R wrist plain film · posteroanterior —

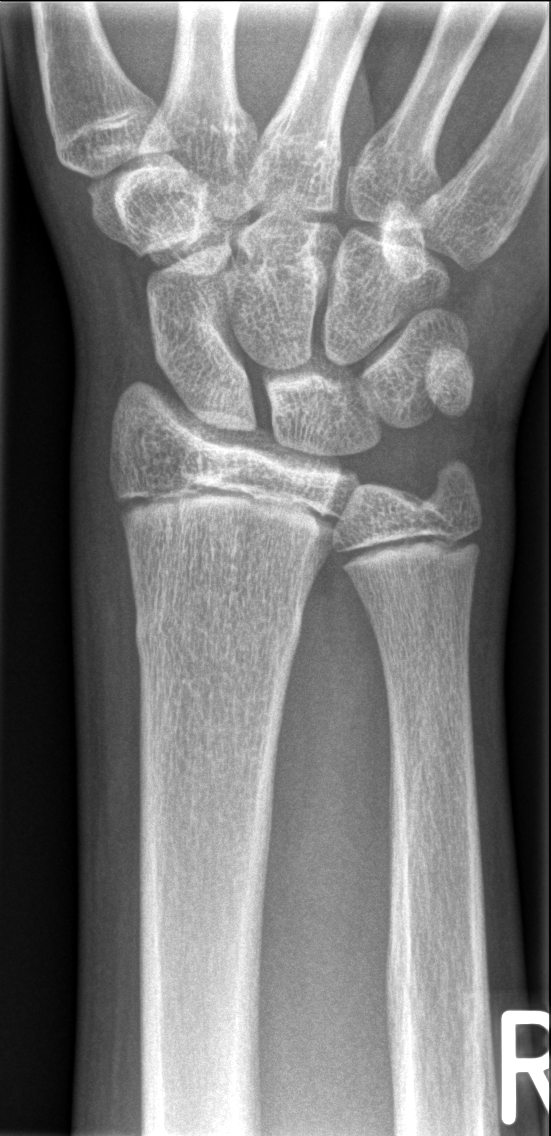
Boxes as x1,y1,x2,y2 (top-left / bottom-right, pixel units).
Bone fracture — bbox(130, 603, 303, 665).